Left wrist X-ray, lat projection, in cast:
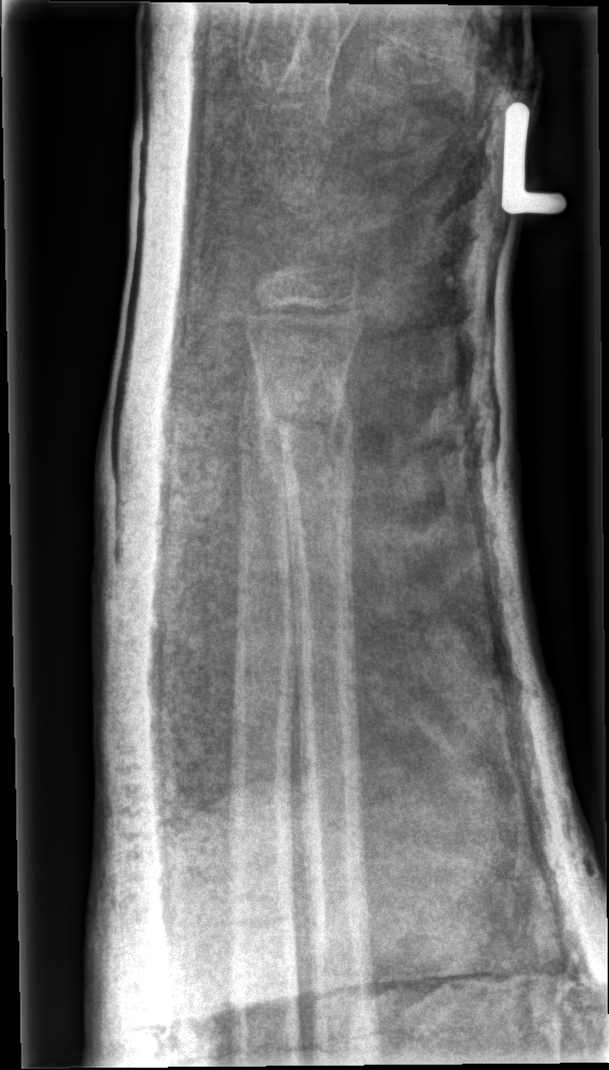 Bounding boxes in image-pixel xyxy. Fracture classified AO/OTA 23-M/3.1. Two fractures at (left=256, top=372, right=359, bottom=464), (left=237, top=388, right=289, bottom=474). One periosteal thickening at (left=256, top=382, right=303, bottom=669).